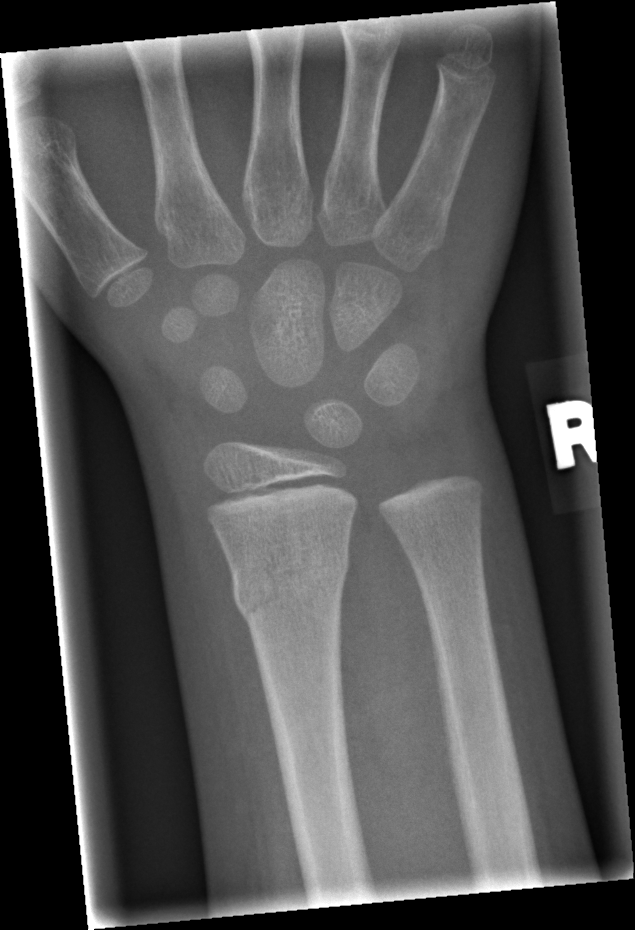
R pediatric wrist radiograph | AP view | 6.9y M | image 91.4 mm wide
fracture: 229 543 352 622
ao: 23r-M/2.1